Left wrist radiograph; lateral projection; cast in situ —

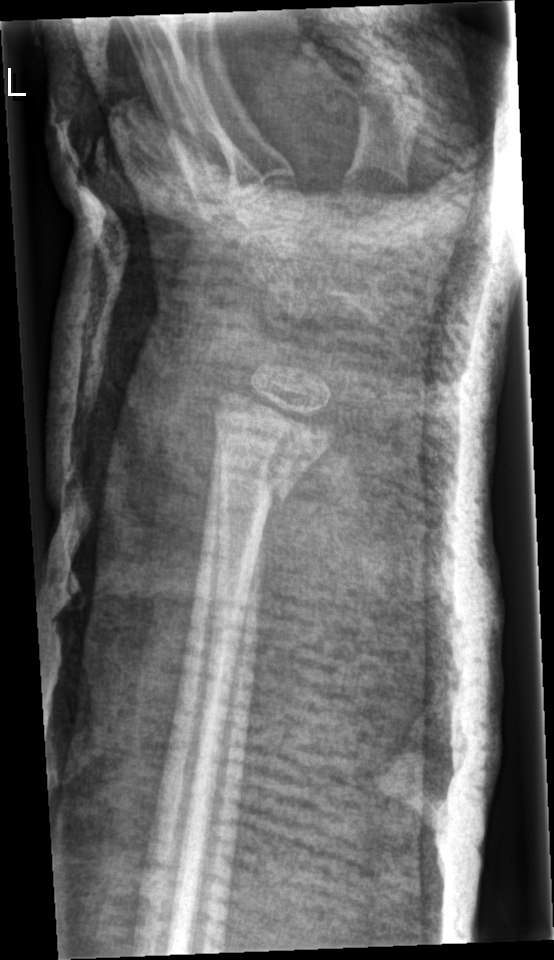 FINDINGS — (coordinates are [x1, y1, x2, y2] in image pixels) Fx identified at [x1=207, y1=457, x2=298, y2=520].